R wrist plain film; posteroanterior projection; pediatric patient (female, age 17.7); 569x1100:
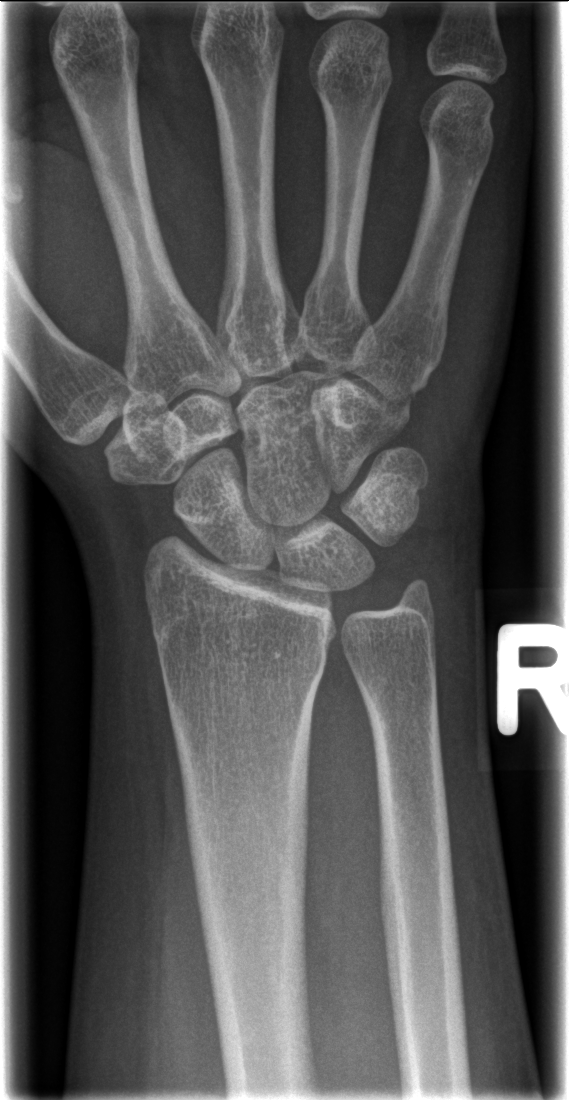 Fracture = none labeled